Right wrist XR, lateral projection, pediatric patient (girl, age 10.2), cast in situ: 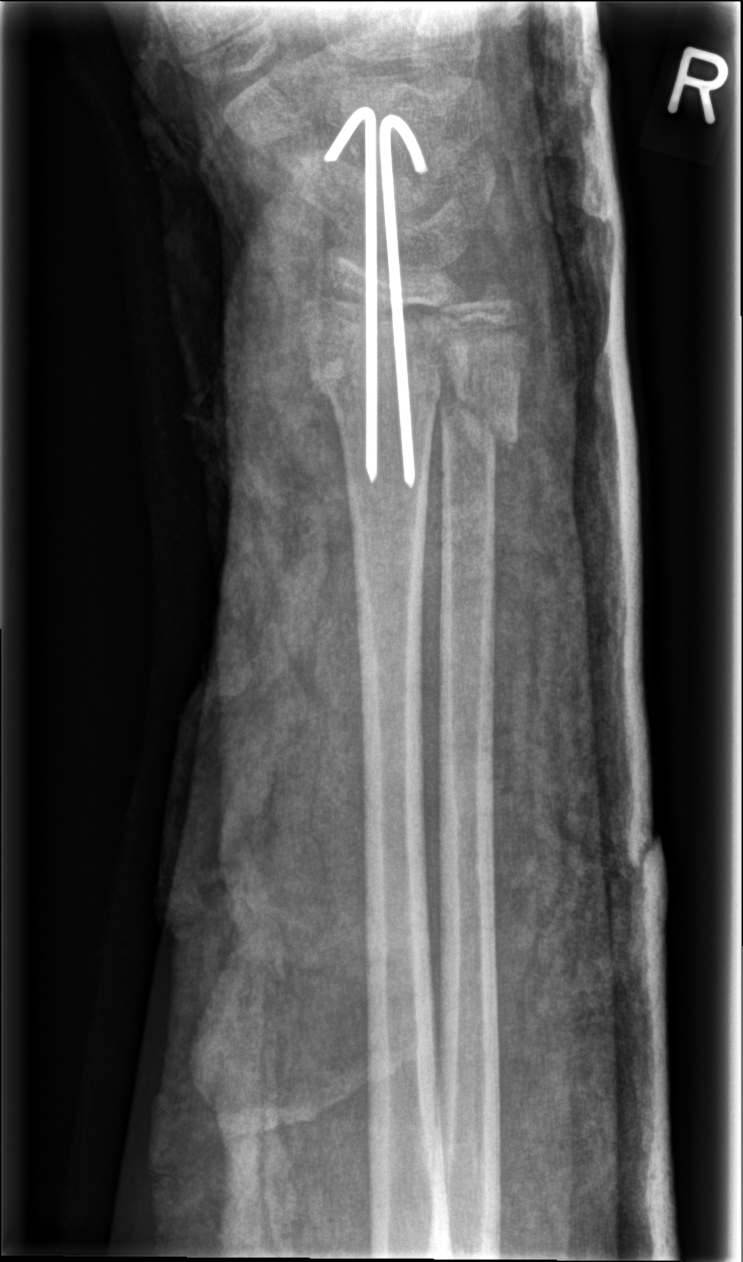

One hardware at 320 103 431 492. Two Fx at 301 331 477 426
  432 382 524 468.